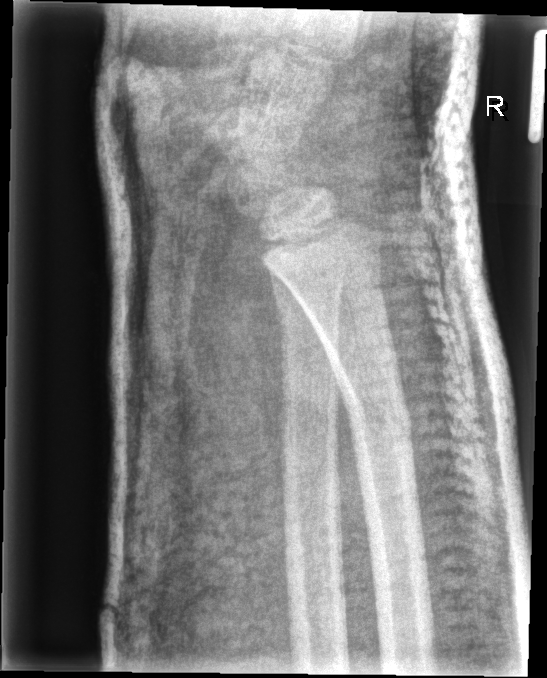

Lateral view, right wrist X-ray, 6.6-year-old girl, acquired on Siemens
fracture = 1 @ [x1=343, y1=391, x2=415, y2=449]
AO classification = 23r-M/3.1; 23u-M/2.1